AP view; left wrist plain film; presentation radiograph:
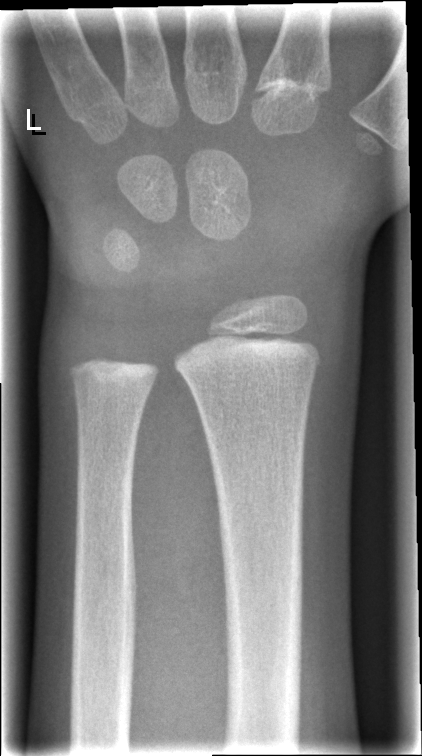 Q: Any fracture seen?
A: No fracture labeled